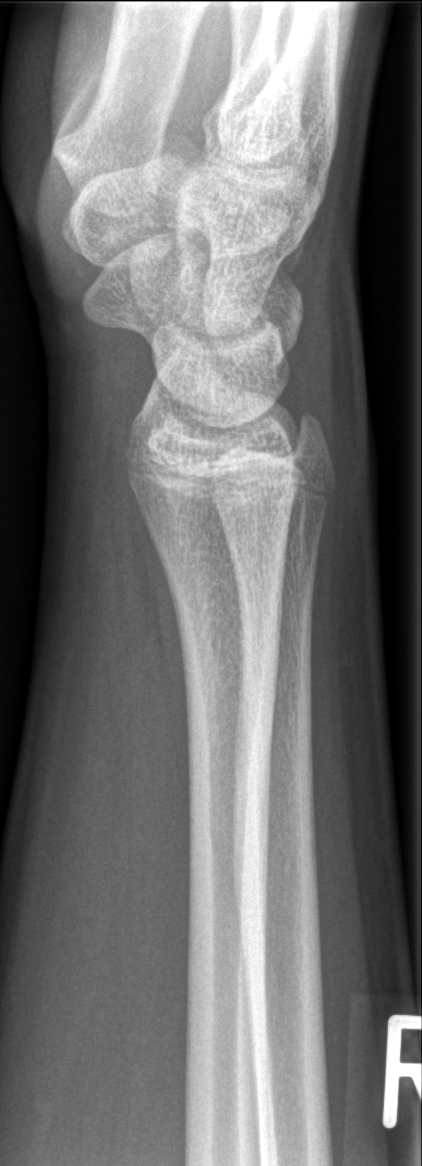
Lateral view · Rt wrist plain film
FINDINGS — No Fx annotated.